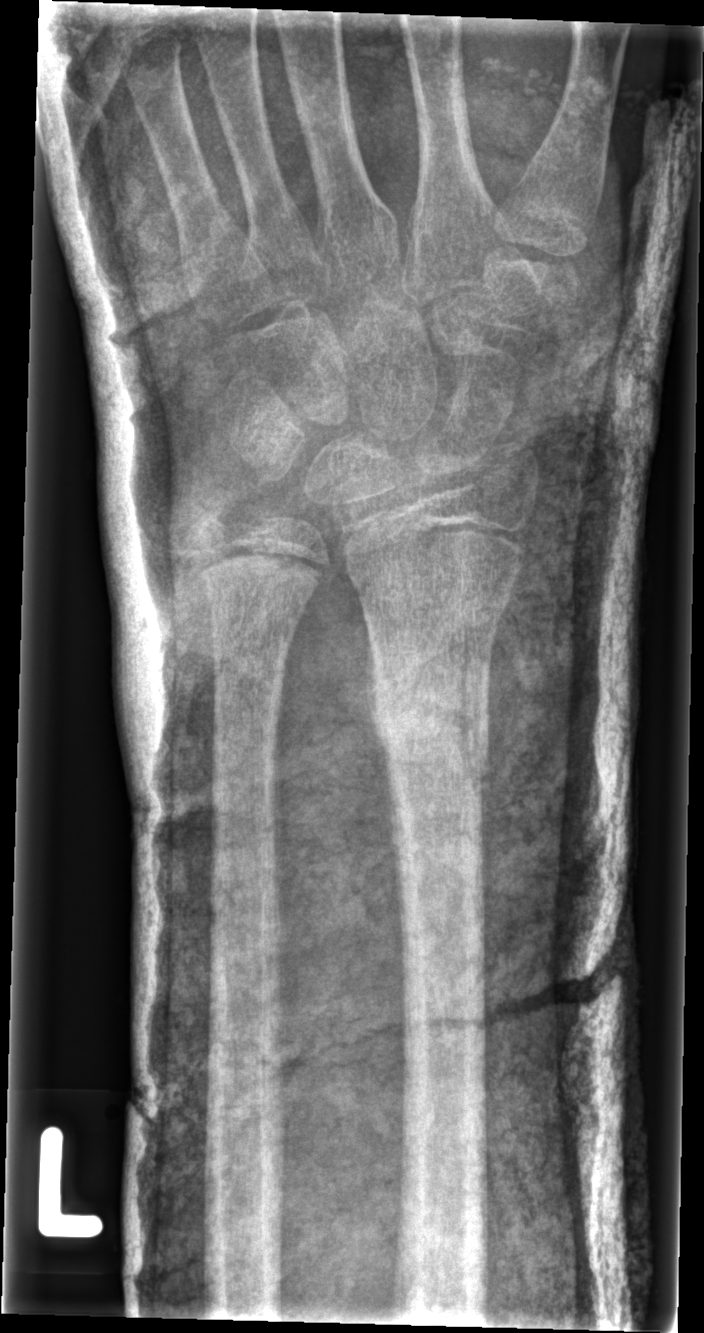
Left wrist XR; posteroanterior projection; 15.7y M; image 101.4 mm wide
# bounding boxes in image-pixel xyxy
ao: 23r-M/3.1
fracture: <359,639>-<497,807>